Lateral, L wrist radiograph, 12.2y M, cast present, acquired on Siemens, 562 by 948 pixels 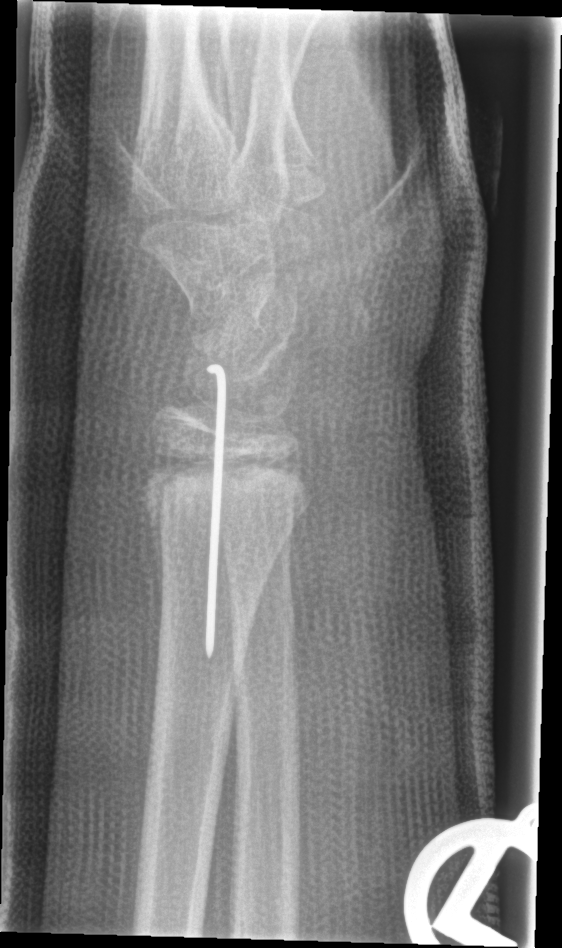

periostealreaction: 1 @ (left=145, top=470, right=165, bottom=625)
metal: 1 @ (left=201, top=362, right=229, bottom=661)
fracture: (left=135, top=462, right=306, bottom=572)
ao: 23r-E/2.1